Frontal projection, L wrist XR, 12.1y M — 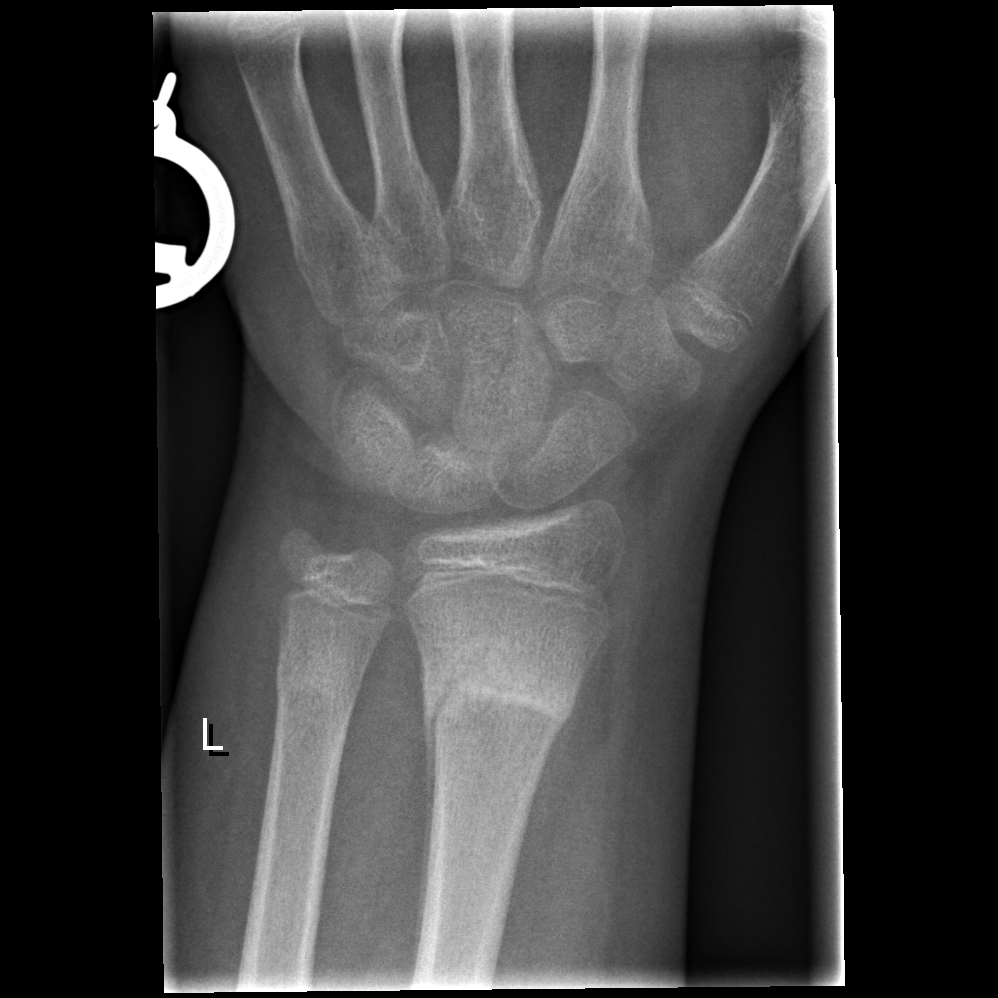

- Boxes as x1,y1,x2,y2 (top-left / bottom-right, pixel units).
- Periosteal new bone: bbox(411, 706, 441, 978).
- Fracture classified AO/OTA 23r-M/3.1; 23u-M/2.1.
- Fx: bbox(412, 637, 584, 744) bbox(270, 649, 362, 714).